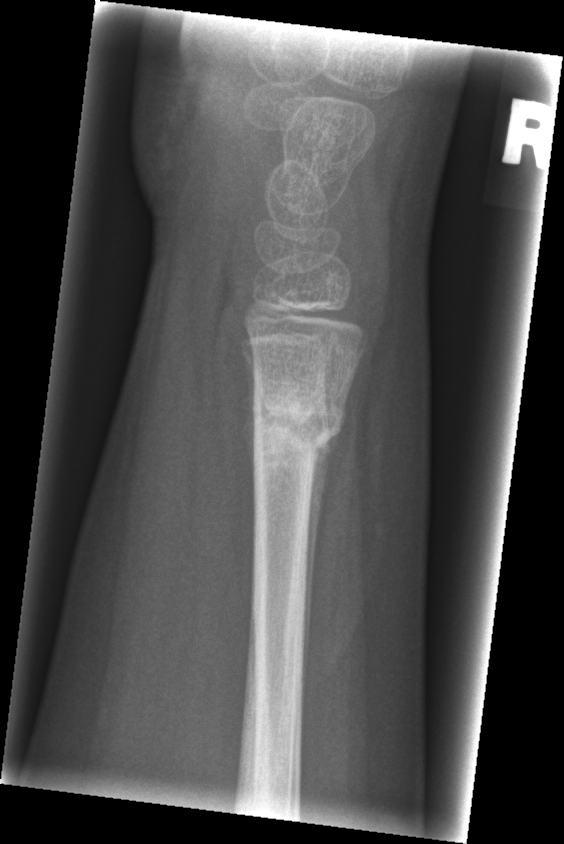

R wrist XR | lat projection | male, 7.4 yo | image 81.2 mm wide
  osteopenia: present
  periostealreaction: 1 @ 298 430 339 739
  fracture: 245 378 344 465
  ao: 23r-M/2.1; 23u-M/3.1